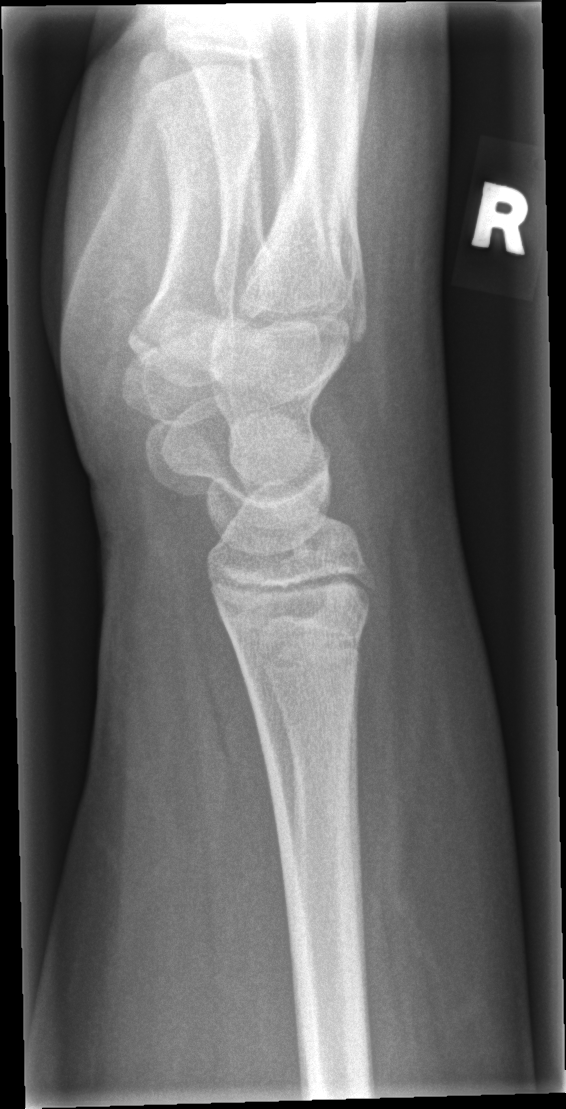 R plain radiograph of the wrist; lateral; 13y M; detector: Siemens; image width 81.5 mm —
(bounding boxes in image-pixel xyxy)
Q: Fracture present?
A: One Fx at [x1=219, y1=599, x2=376, y2=663]
Q: AO code?
A: Fracture classified AO/OTA 23r-M/2.1